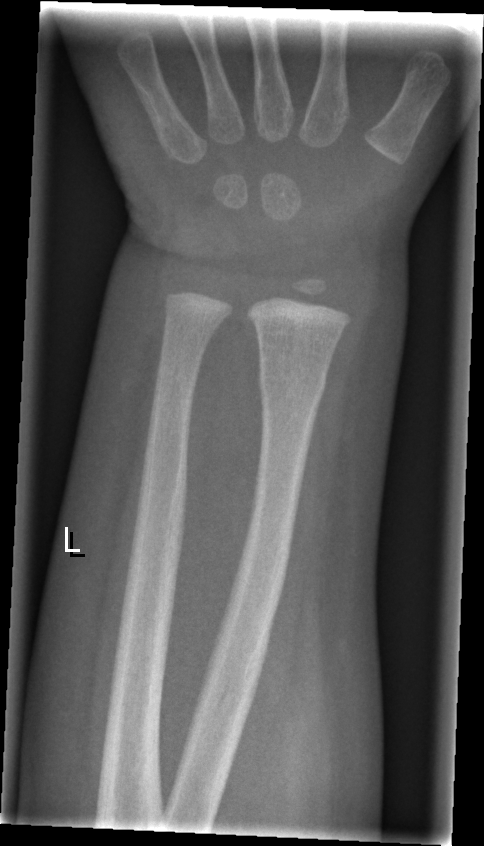

Lt wrist radiograph; PA/AP projection.
• AO/OTA classification: 23r-M/2.1.
• Bone fracture: (257, 365, 329, 404).